AP · right pediatric wrist radiograph
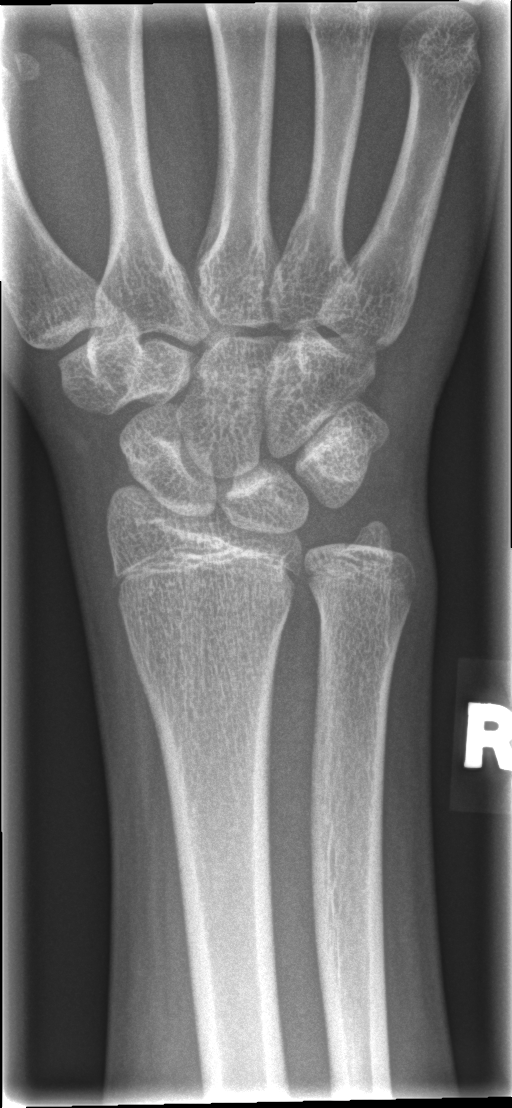 Q: Any fracture seen?
A: No fracture labeled